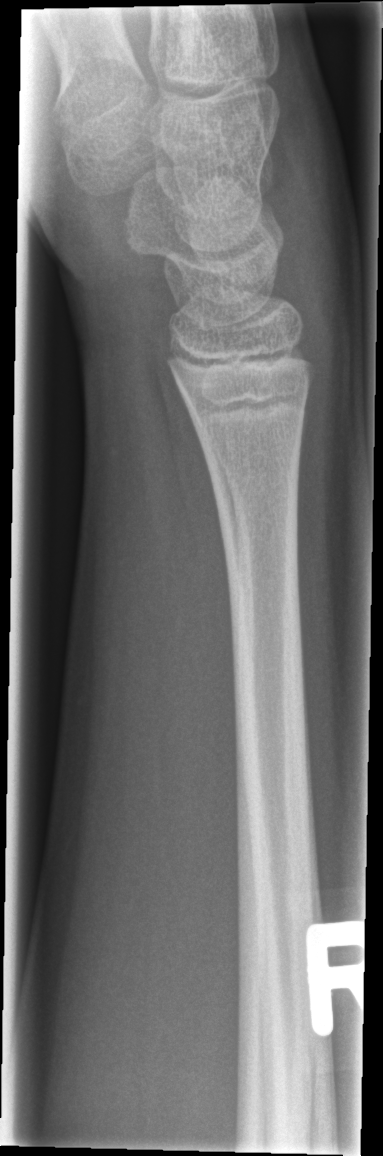

Lat, right wrist XR, age 11.2 y, male, index exam, image 55.2 mm wide.
• No fracture labeled.